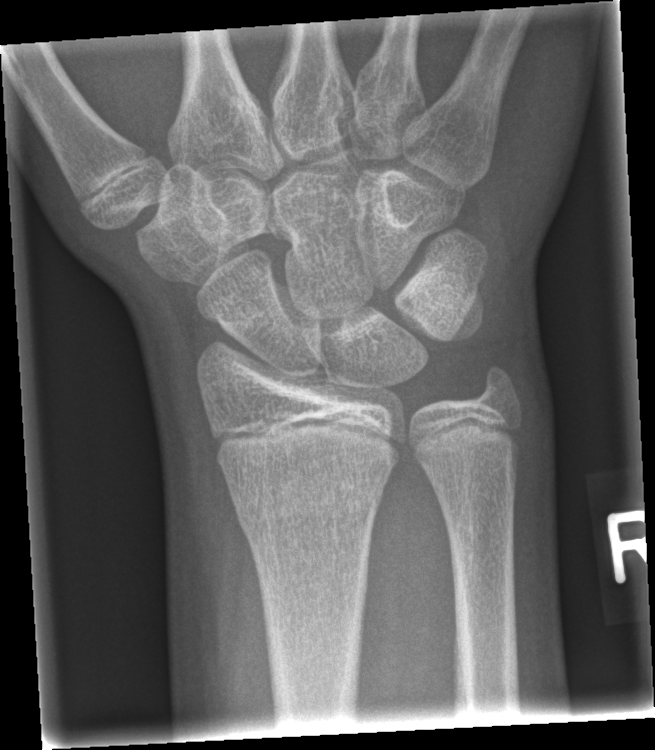
Rt pediatric wrist radiograph | PA/AP projection | 14.2-year-old female.
{
  "_coords": "boxes as x1,y1,x2,y2 (top-left / bottom-right, pixel units)",
  "ao": "23r-M/2.1",
  "fracture": "1 @ 232,465,390,536"
}